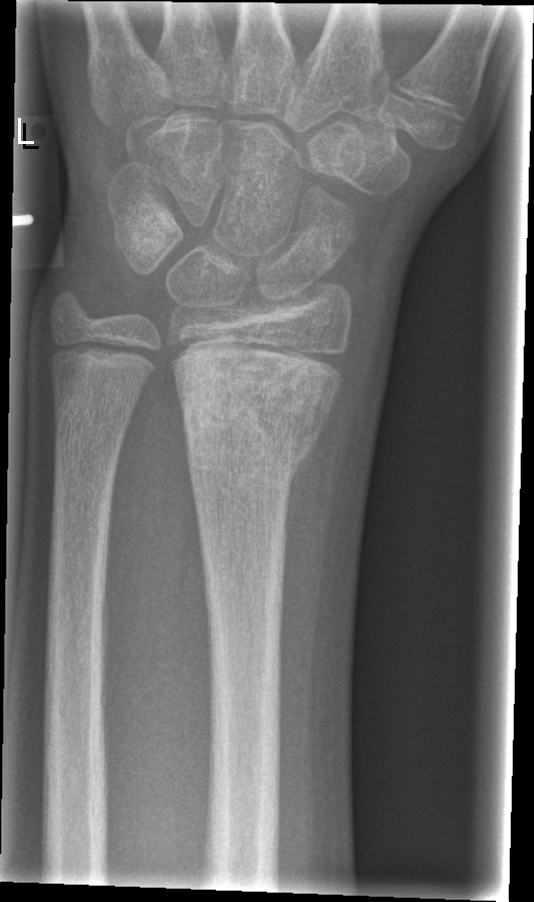

Lt wrist X-ray, frontal projection, acquired on Siemens:
osteopenia: present
fracture: <174,340>-<348,471>, <50,382>-<141,443>
AO code: 23r-M/3.1; 23u-M/2.1